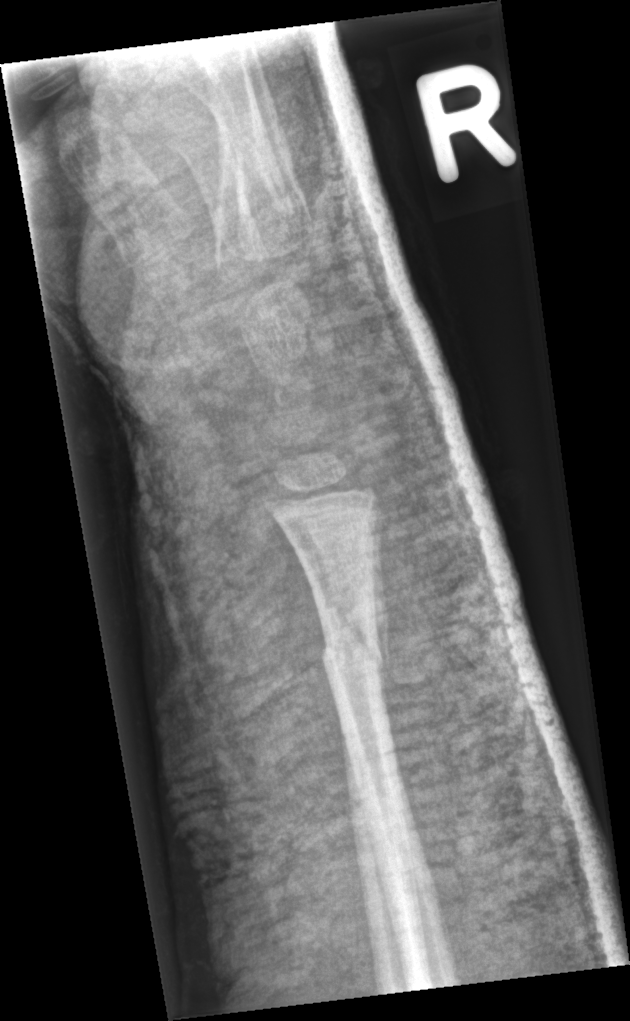 Right wrist pediatric wrist radiograph | lateral | 6y M
AO/OTA classification: 23-M/3.1. One fracture at (left=313, top=604, right=391, bottom=690).